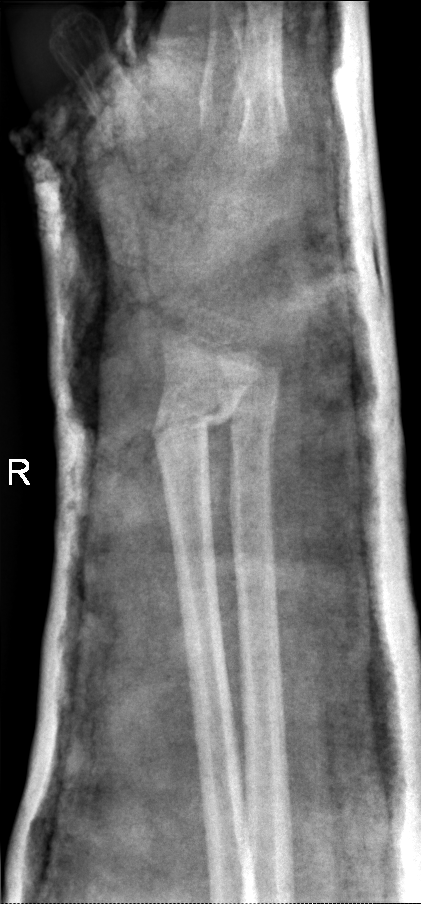
Right wrist plain radiograph of the wrist · lat projection · in cast · 421x904
FINDINGS — (boxes as x1,y1,x2,y2 (top-left / bottom-right, pixel units)) Fx: 148 395 239 450 | 224 396 284 450. Fracture classified AO/OTA 23r-M/3.1; 23u-M/2.1.